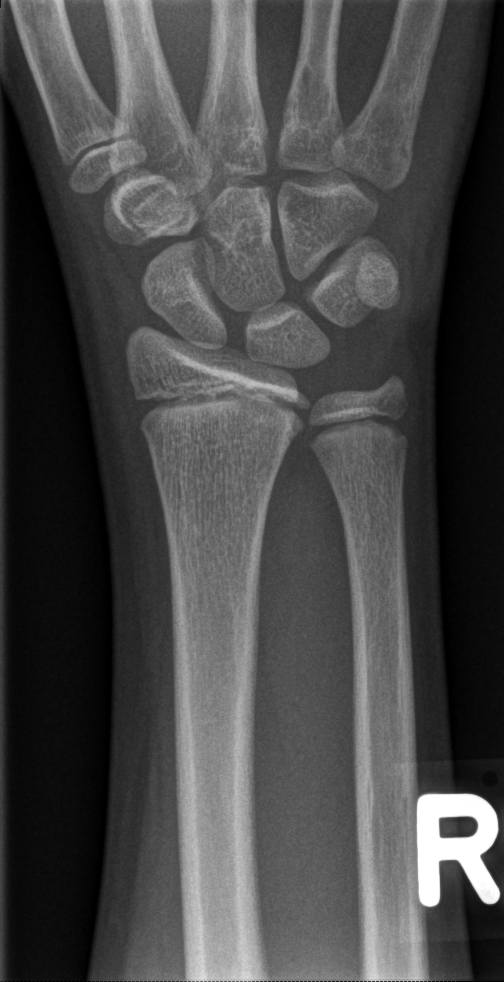
PA view, R wrist X-ray, image size 504x982 —
Fx: none.